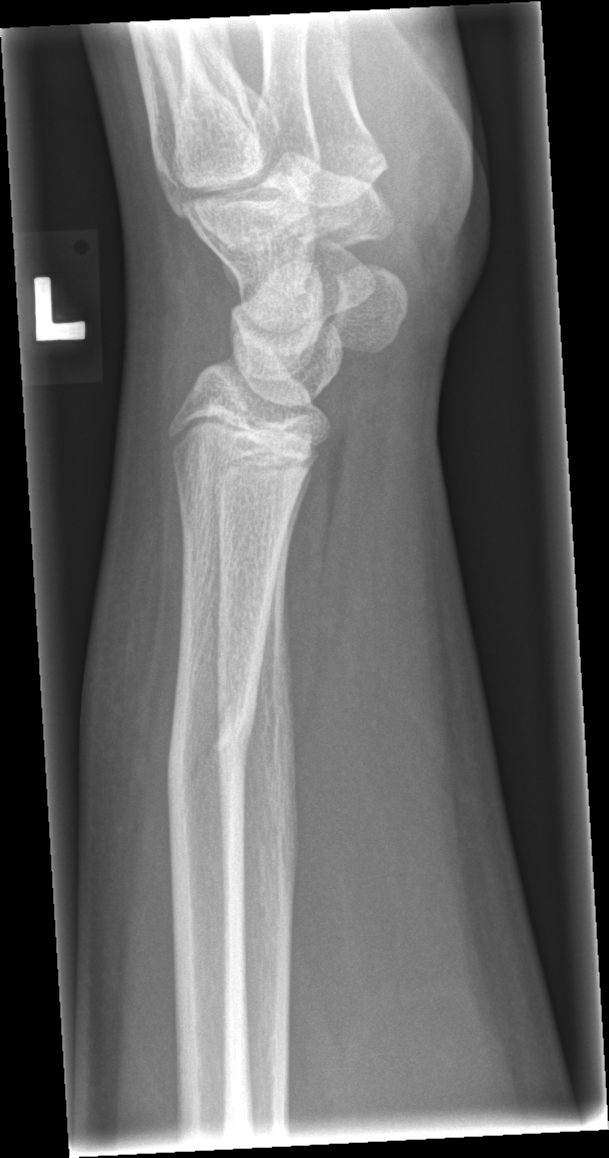
Lat projection, L wrist XR, 609 by 1158 pixels
AO code 22r-D/2.1. Fx — 164,698,257,797. One soft-tissue finding at 74,507,190,984.